PA projection | Rt wrist plain film 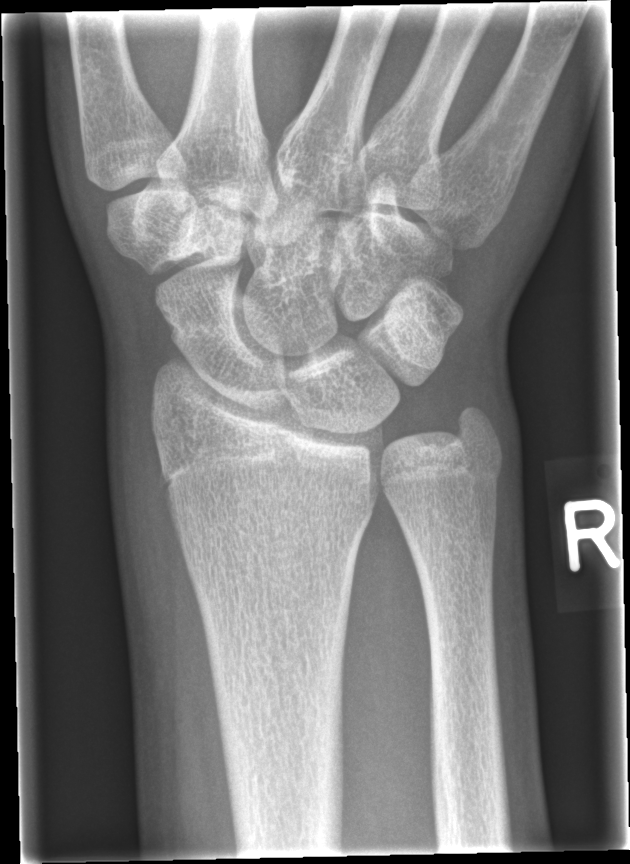
{"fracture": "none labeled"}